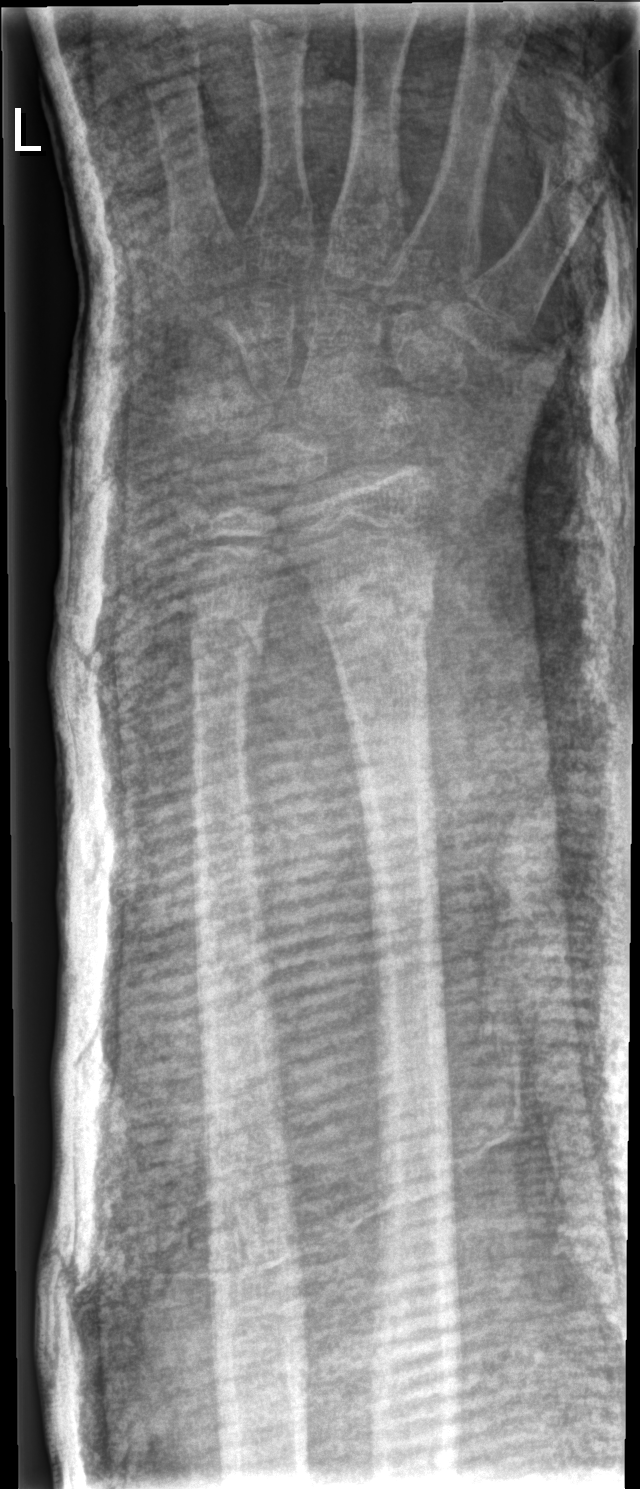
AP view; Lt wrist plain film; age 10.4 y, boy; cast in situ; Siemens.
Bone fracture = bbox(313, 569, 440, 651); bbox(185, 599, 272, 674)
AO classification = 23-M/3.1